AP, R wrist radiograph, imaged through cast.

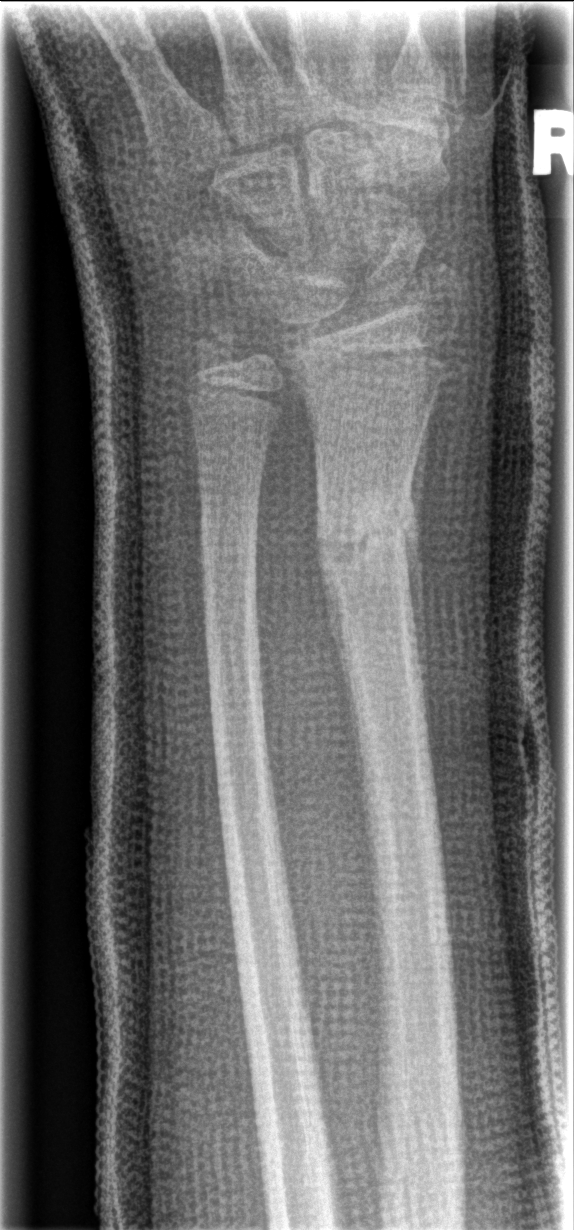 - Fx: [312, 490, 419, 570].
- AO code 23r-M/3.1; 23u-E/7.